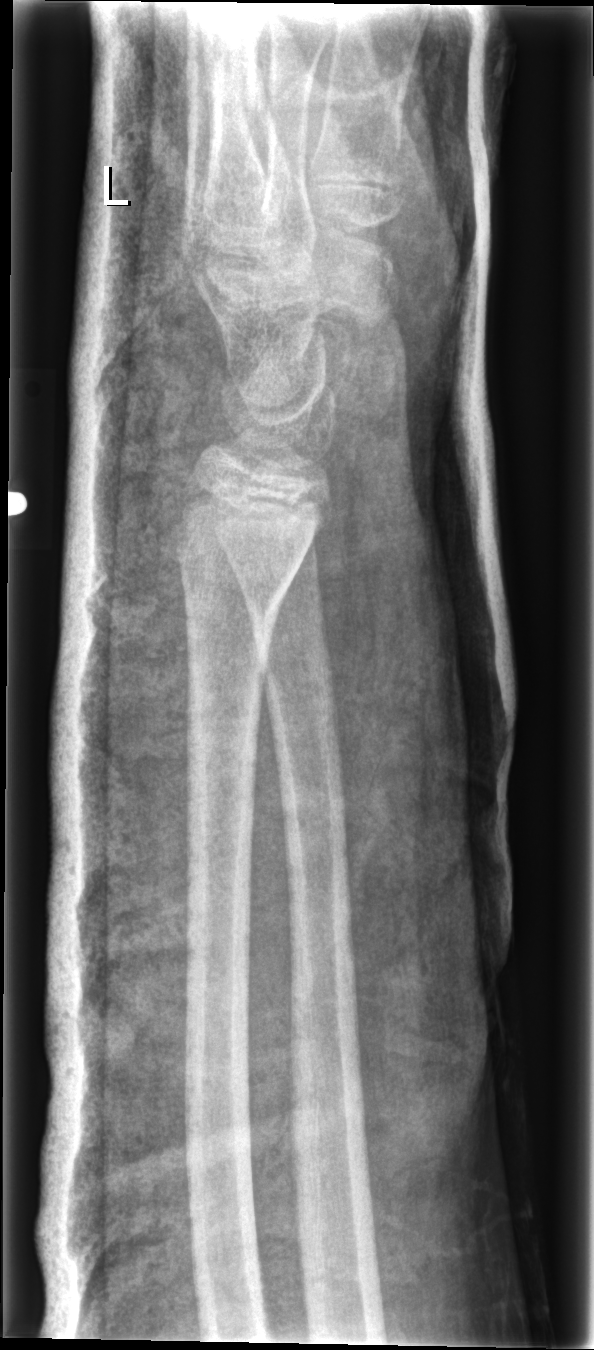 Lateral, left wrist XR, in cast, Siemens:
Fx = present but not clearly seen in this view